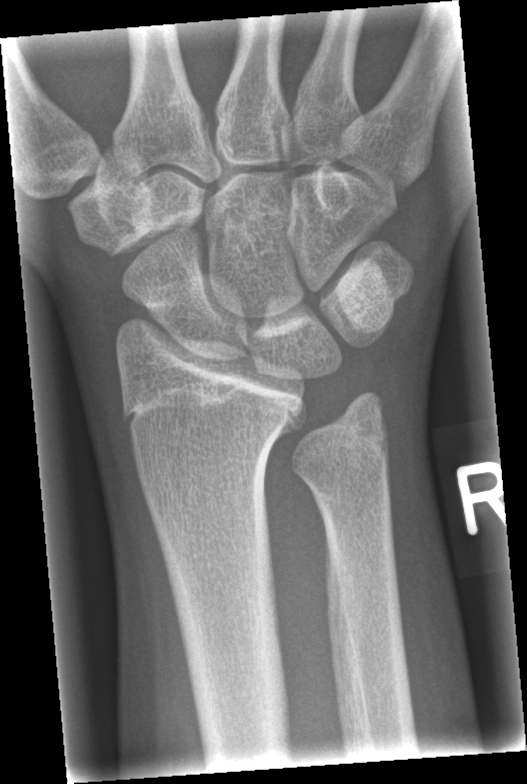
AP | right wrist plain film | 527 by 784 pixels —
Bone variant — (left=259, top=325, right=397, bottom=507).
Fracture: none labeled.